Posteroanterior projection; right wrist plain film; 14.1y M; 550 by 852 pixels
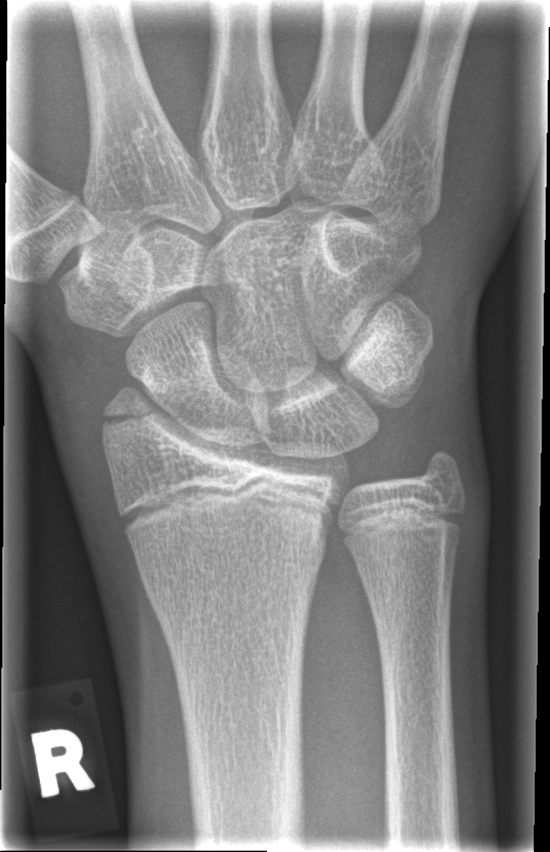

(coordinates are [x1, y1, x2, y2] in image pixels)
Fx = [98, 385, 202, 429]